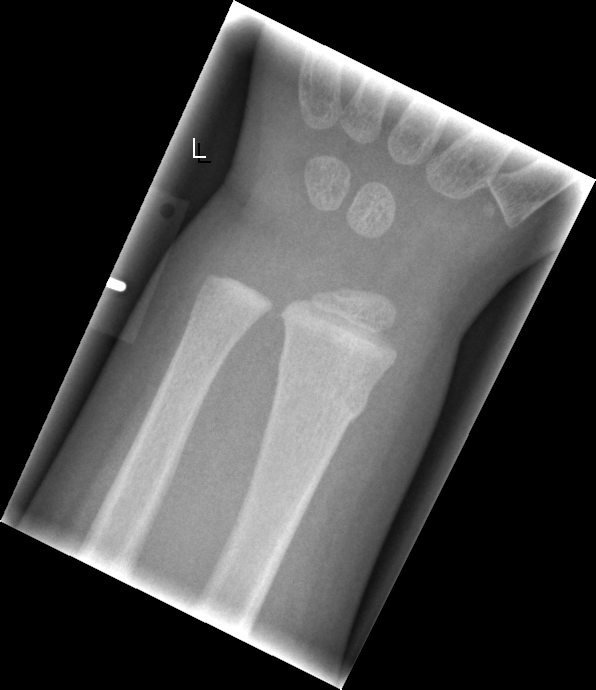
Frontal view · L wrist radiograph · 2.2y F · Siemens.
(pixel coordinates, top-left origin, xyxy)
AO classification: 23r-M/2.1
fracture: 1 @ 273,351,374,426